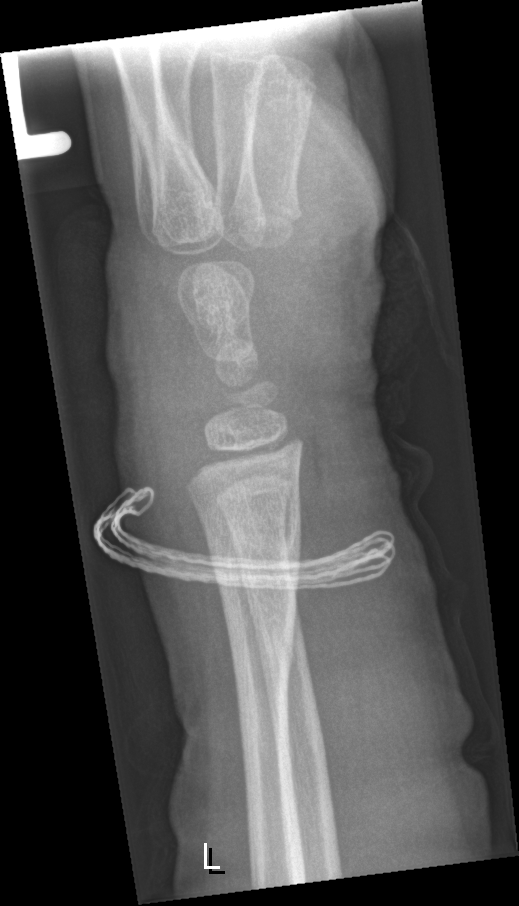
Lt wrist XR, lateral view —
Metallic hardware identified at <89,484>-<398,591>. Fracture: <200,517>-<304,622>. Fracture classified AO/OTA 23r-M/3.1.